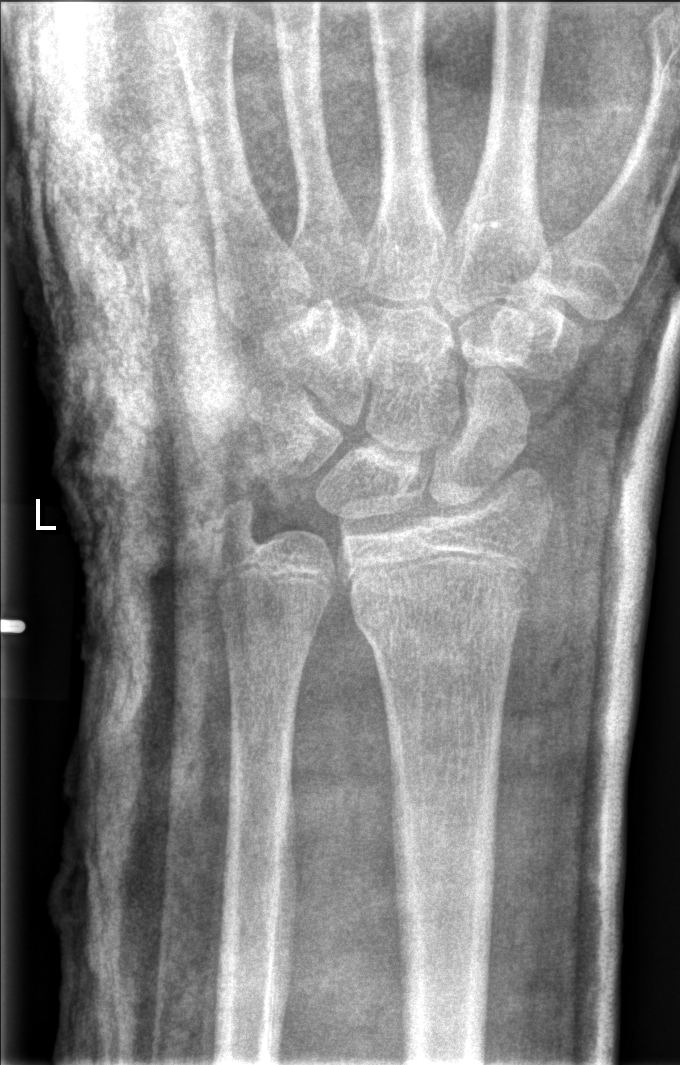 L wrist plain film · PA · image size 680x1065:
AO/OTA: 23-M/2.1
bone fracture: 1 @ bbox(351, 566, 536, 656)